Right plain radiograph of the wrist, PA/AP view, age 8.5 y, boy, Siemens: 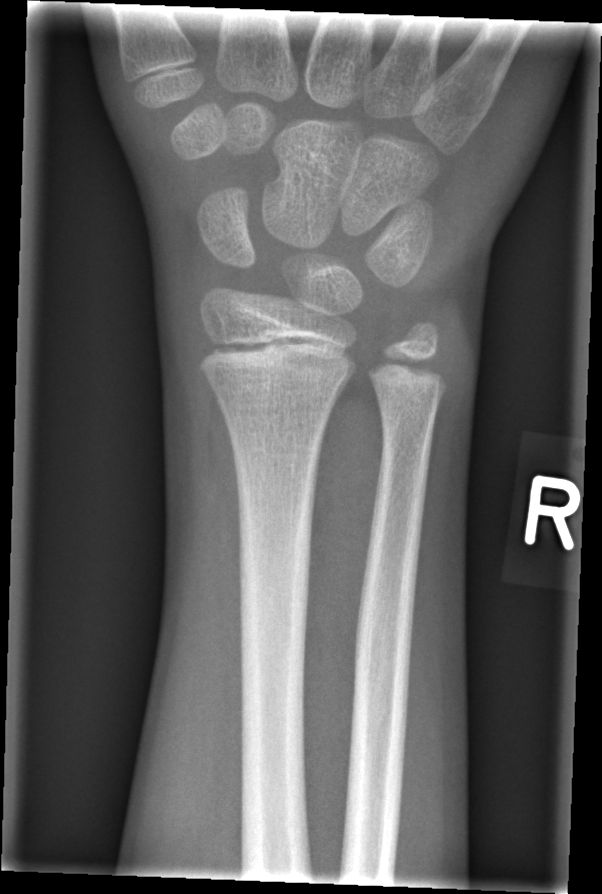

Fx: none.